Frontal, left wrist radiograph, cast in situ, image width 89.9 mm.
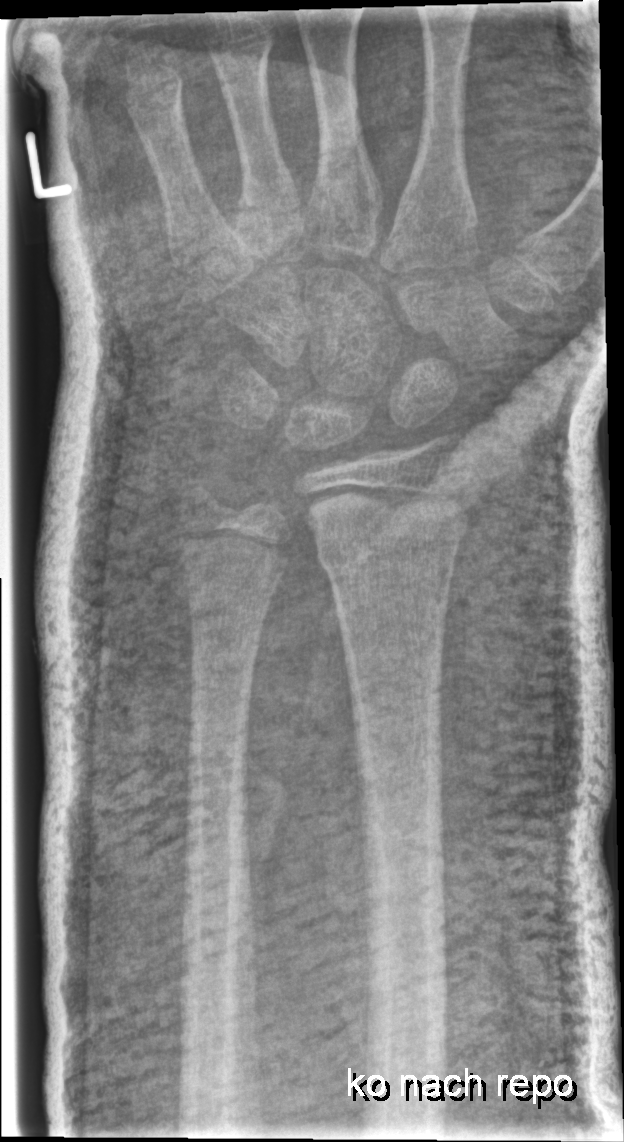
FINDINGS: Fx — bbox(299, 477, 472, 582). Fracture classified AO/OTA 23r-E/2.1.